Frontal, left wrist plain radiograph of the wrist, age 15.2 y, boy —

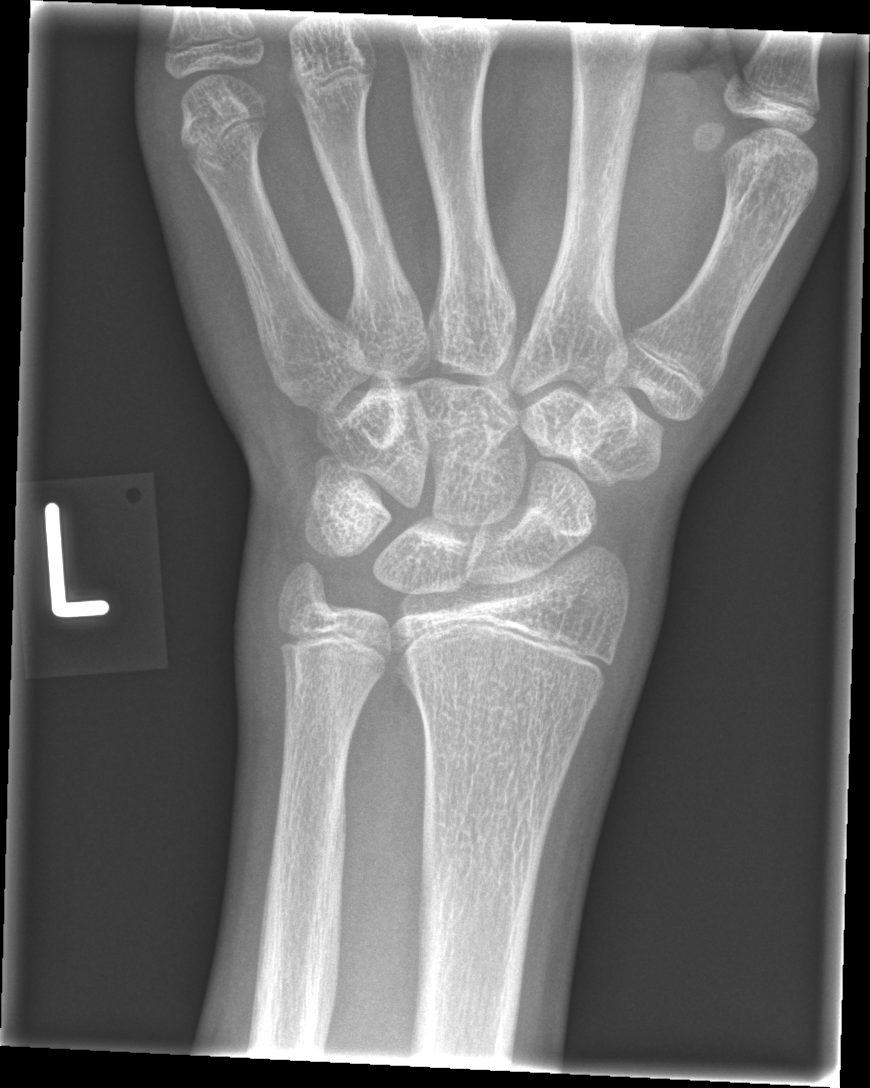

No fracture labeled.